L pediatric wrist radiograph; AP view; boy, 13.5 yo; follow-up:

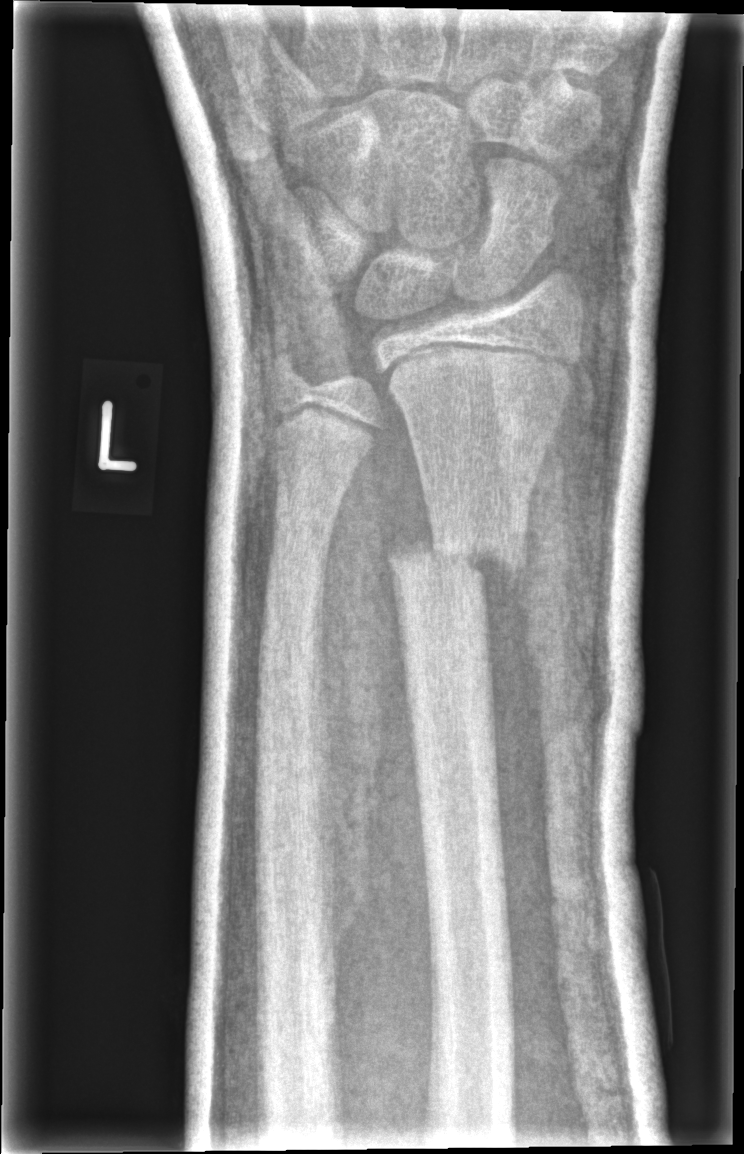

Fx identified at (380, 518, 533, 593).